Rt wrist radiograph | AP projection | acquired on Siemens | image size 544x960

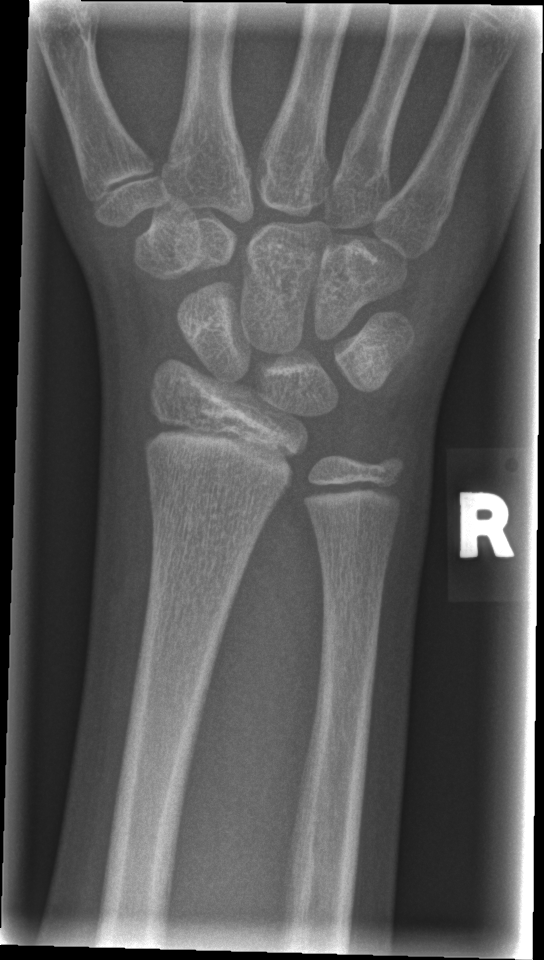

FINDINGS: No fracture annotation.